Right plain radiograph of the wrist · lat view · 12.6-year-old female · presentation radiograph · 383 by 916 pixels:

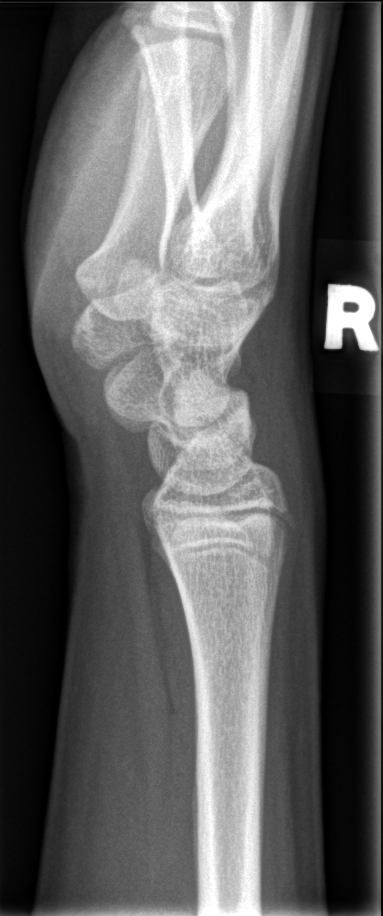 No fracture bounding box.